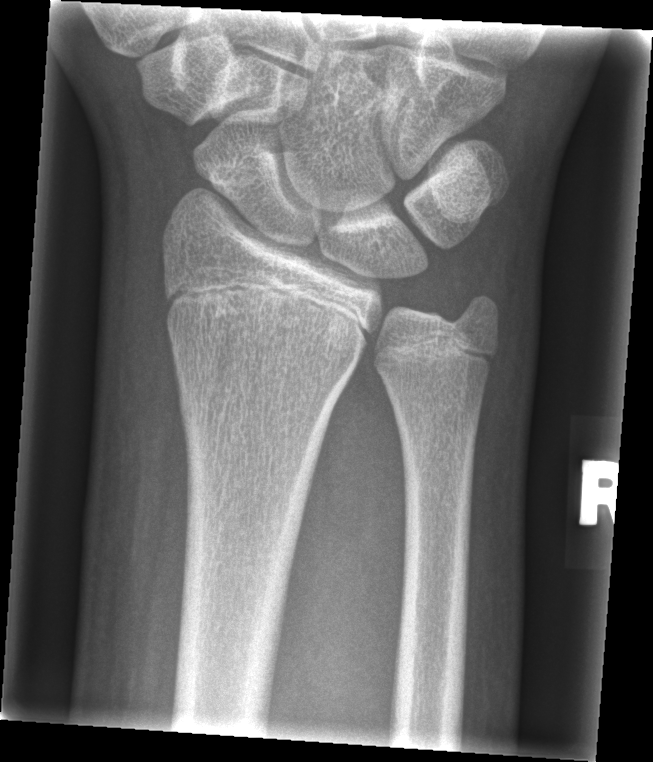 PA/AP projection | Rt pediatric wrist radiograph | pediatric patient (boy, age 17.2) | image width 94.0 mm | 653x762.
- Fx: none.